AP projection · right wrist plain radiograph of the wrist · 831 x 1456 px.

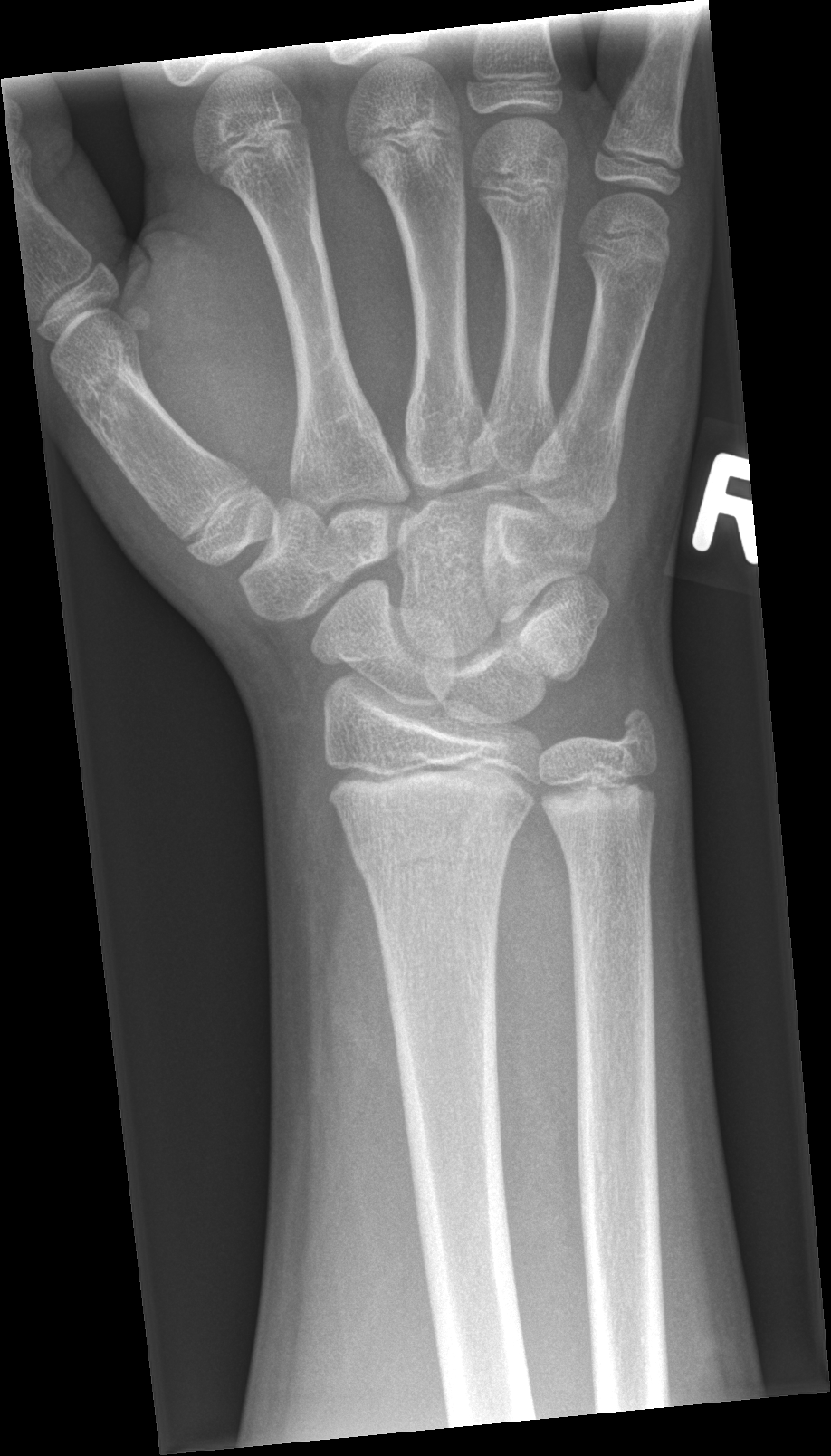

AO code: 23r-M/3.1; 23u-E/7
Bone fracture: bbox(351, 819, 515, 886); bbox(607, 702, 664, 762)